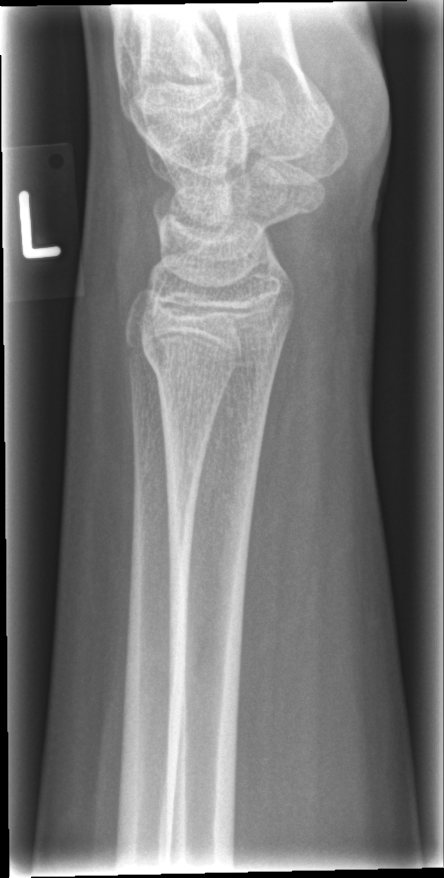

Lat, left wrist X-ray, initial study, detector: Siemens.
FINDINGS — (boxes as x1,y1,x2,y2 (top-left / bottom-right, pixel units)) Fx: [137, 320, 283, 392].